PA projection | right wrist pediatric wrist radiograph | cast in situ | 626x1074:
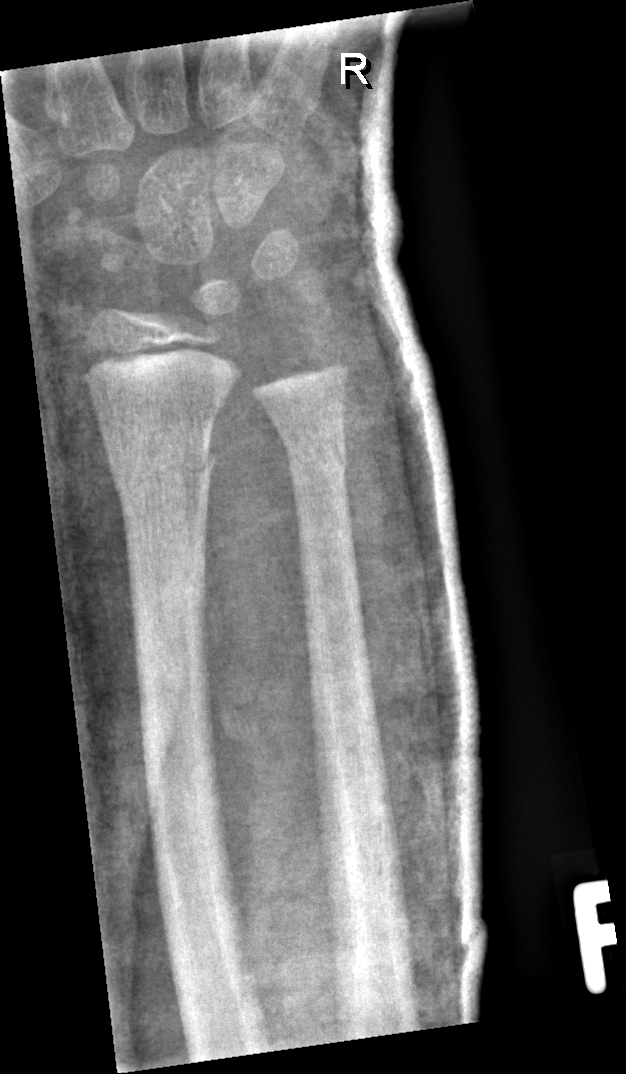 Pixel coordinates, top-left origin, xyxy.
Fx identified at 101,437,220,502; 282,425,353,495.
AO code 23-M/3.1.